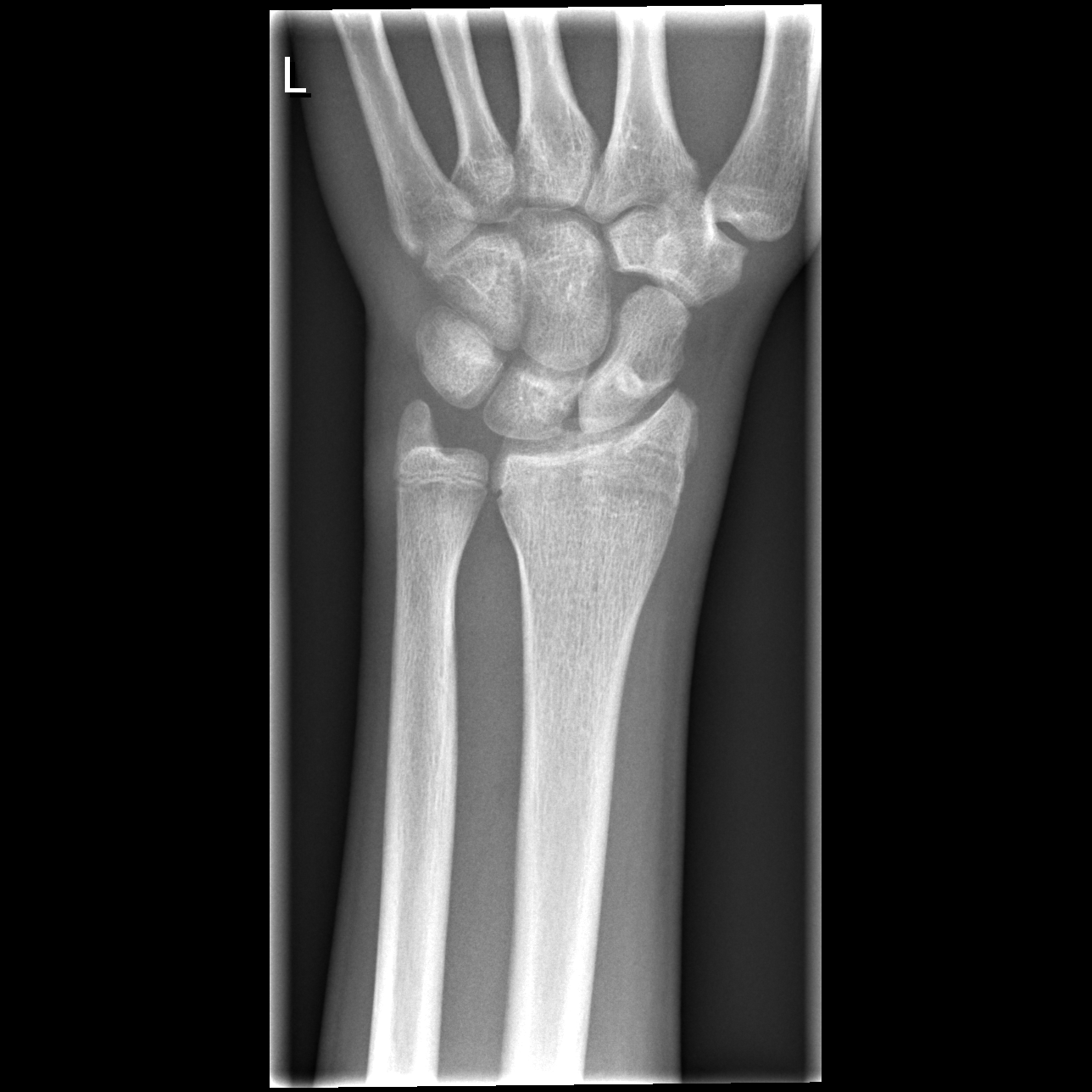 PA/AP view · left wrist XR
fracture: 1 @ <556,380>-<701,474>
AO classification: 23r-E/7
osteopenia: present